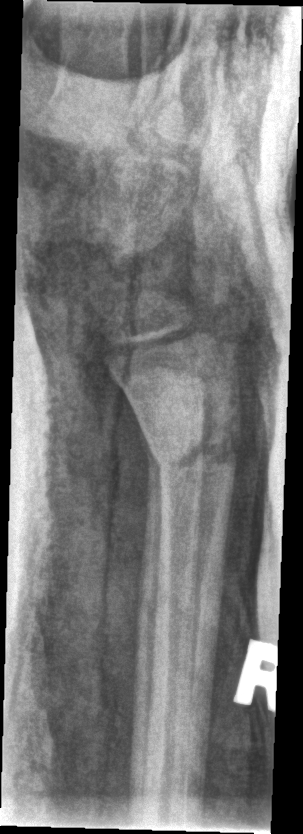 Lateral view · right plain radiograph of the wrist · cast in situ · 303 by 834 pixels —
Findings: (boxes as x1,y1,x2,y2 (top-left / bottom-right, pixel units)) AO code 23r-M/3.1; 23u-M/2.1. Fx: [142, 437, 248, 489].